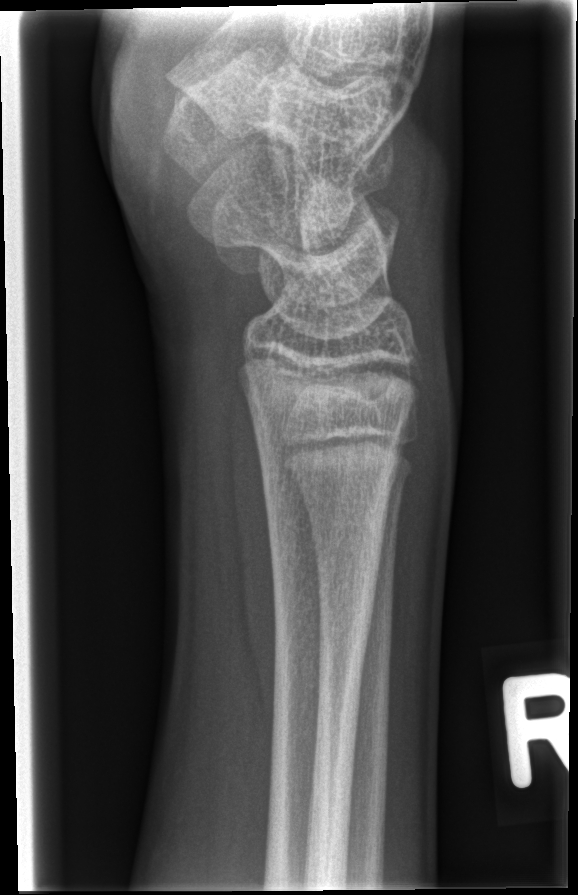

Right wrist XR | lat view | index exam —
• No fracture bounding box.